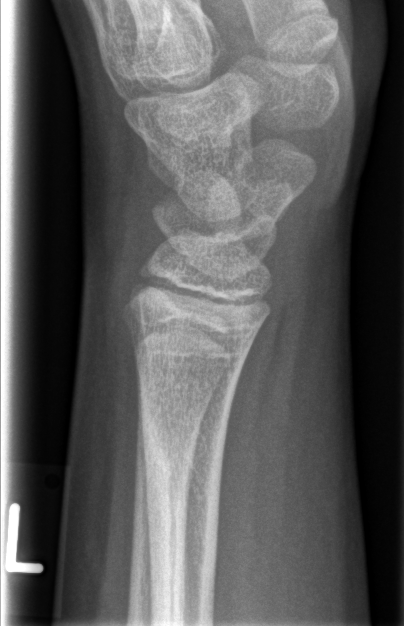 Left pediatric wrist radiograph; lateral projection; findings marked uncertain by the reading radiologist.
  fracture: none labeled